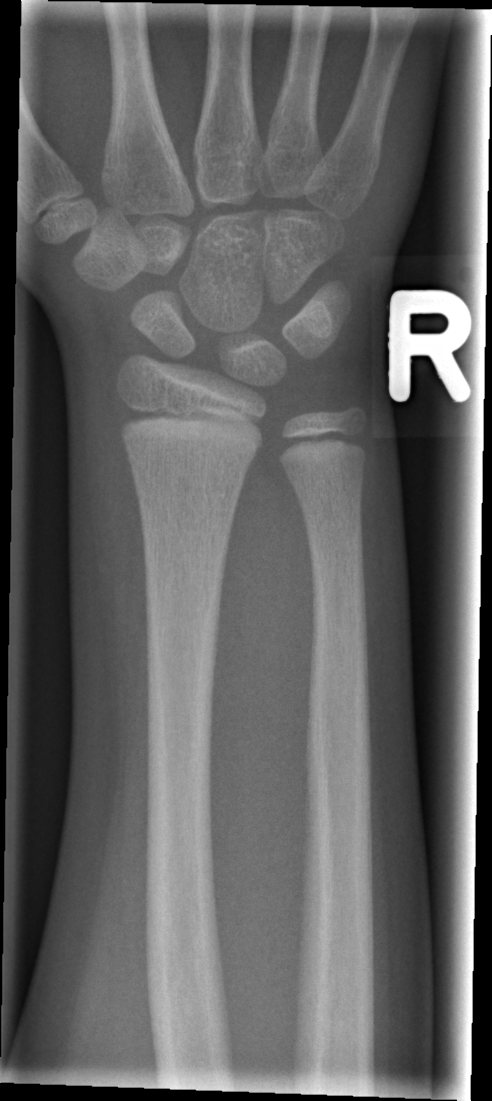

PA view · Rt plain radiograph of the wrist · findings marked uncertain by the reading radiologist · 70.8 mm image width:
Q: Locate any fractures.
A: No Fx annotated